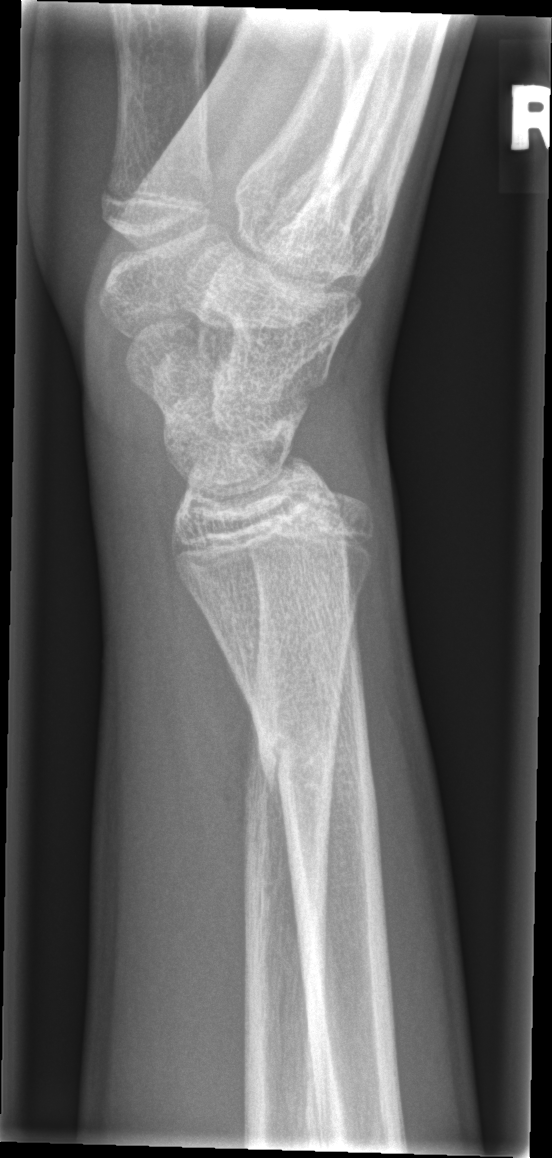
Lateral | R wrist plain film | pediatric patient (boy, age 15.9) | Siemens
Findings: (coordinates are [x1, y1, x2, y2] in image pixels) Decreased bone density (osteopenia). AO code 23r-M/2.1. One Fx at (left=254, top=718, right=380, bottom=802).